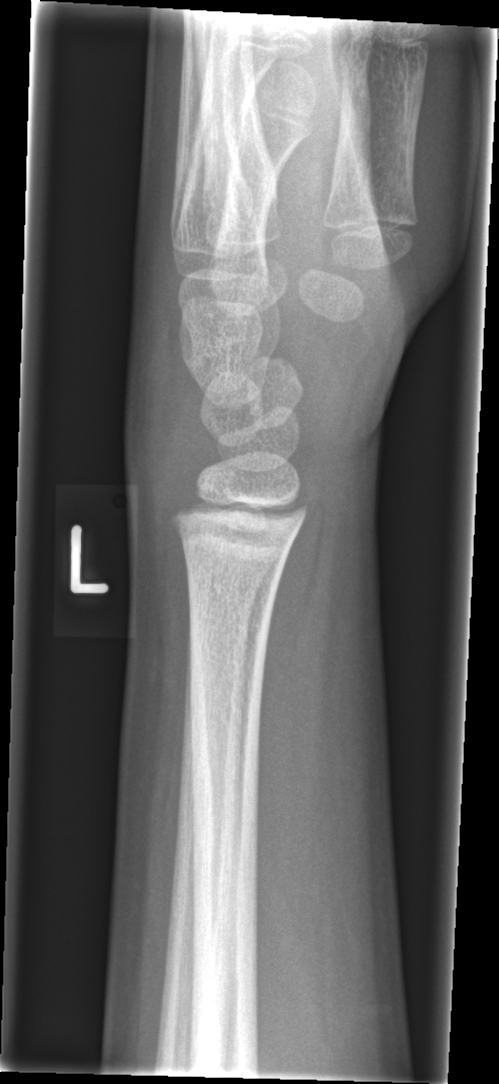

Lat view · left plain radiograph of the wrist · pediatric patient (male, age 7.5) · index exam.
Q: Locate any fractures.
A: No Fx annotated